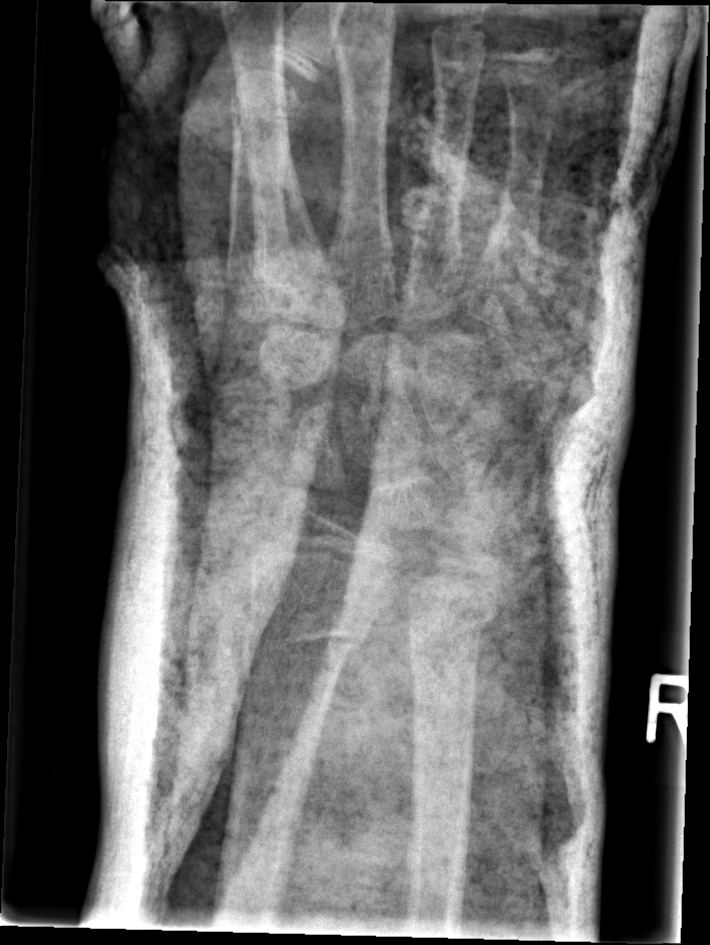
R wrist radiograph | PA/AP | 710x945.
fracture: (234, 613, 374, 676), (397, 592, 497, 672)